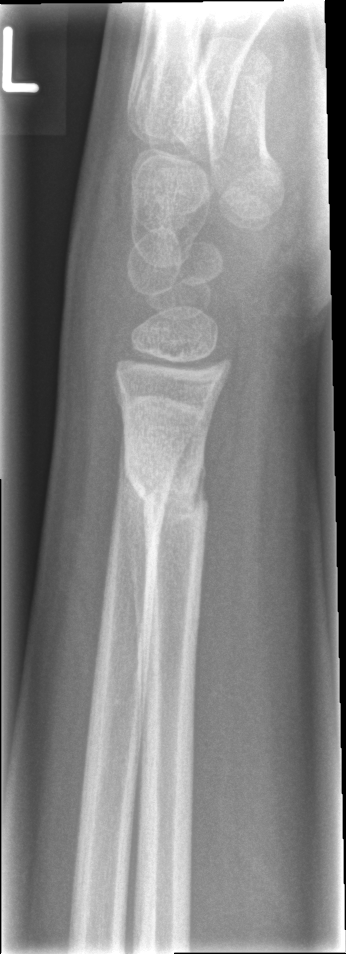 L wrist X-ray · lateral projection · image width 49.8 mm:
* Boxes as x1,y1,x2,y2 (top-left / bottom-right, pixel units).
* One periosteal thickening at (left=121, top=446, right=151, bottom=769).
* Fracture classified AO/OTA 23r-M/3.1; 23u-M/2.1.
* Bone fracture: (left=124, top=449, right=212, bottom=531).